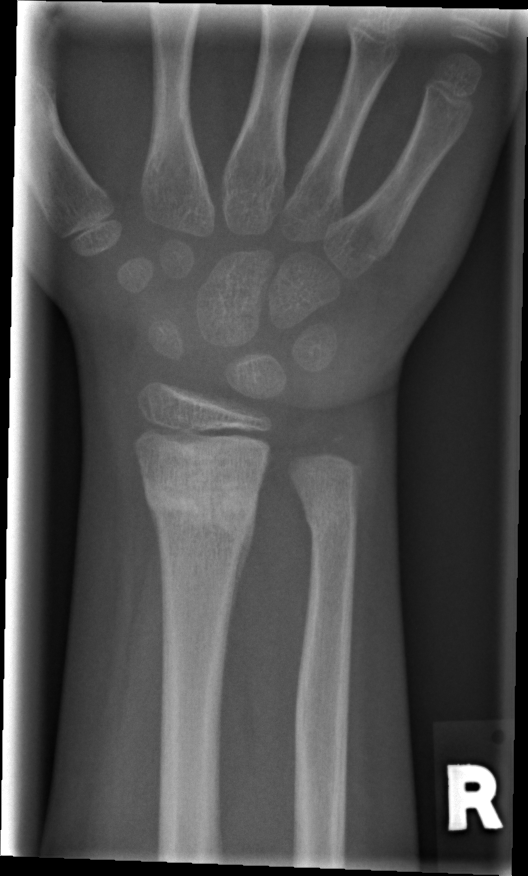

AP projection | Rt wrist X-ray | 6.9-year-old girl.
(pixel coordinates, top-left origin, xyxy)
Q: Is there a fracture?
A: Fx — (left=142, top=467, right=258, bottom=551); (left=300, top=491, right=361, bottom=542)
Q: Is there osteopenia?
A: Osteopenia
Q: AO code?
A: AO/OTA classification: 23-M/2.1